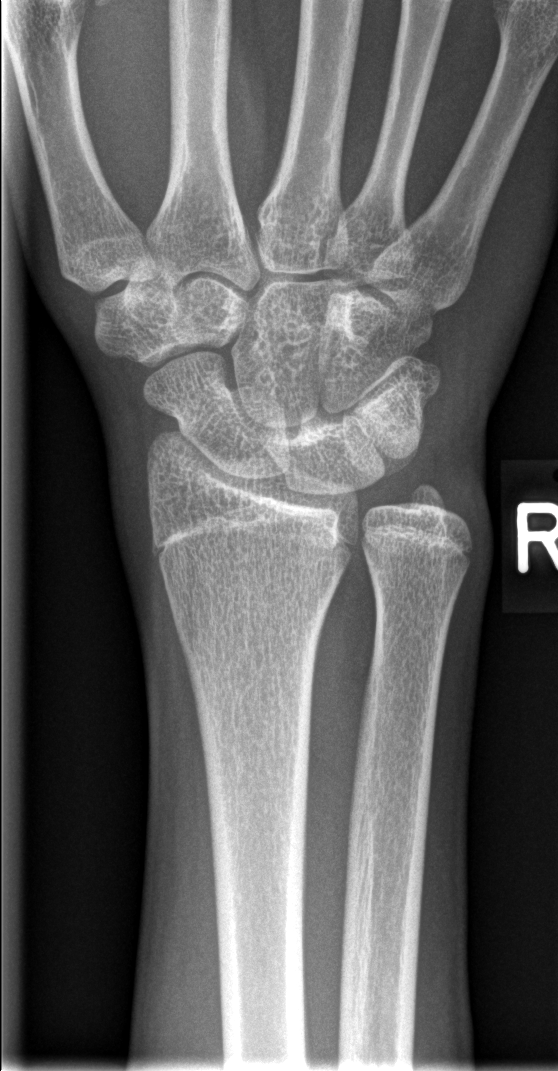 AP projection; Rt wrist radiograph; girl, 17.5 yo.
FINDINGS — Fracture: none labeled.